L pediatric wrist radiograph · lateral view · 15-year-old male · index exam:

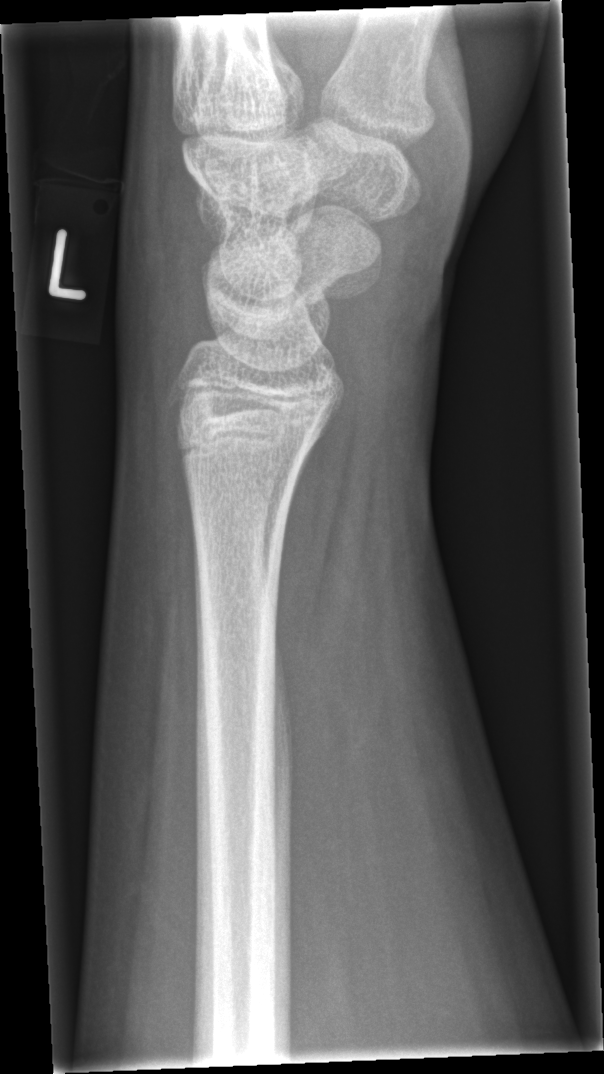 Fx: none labeled